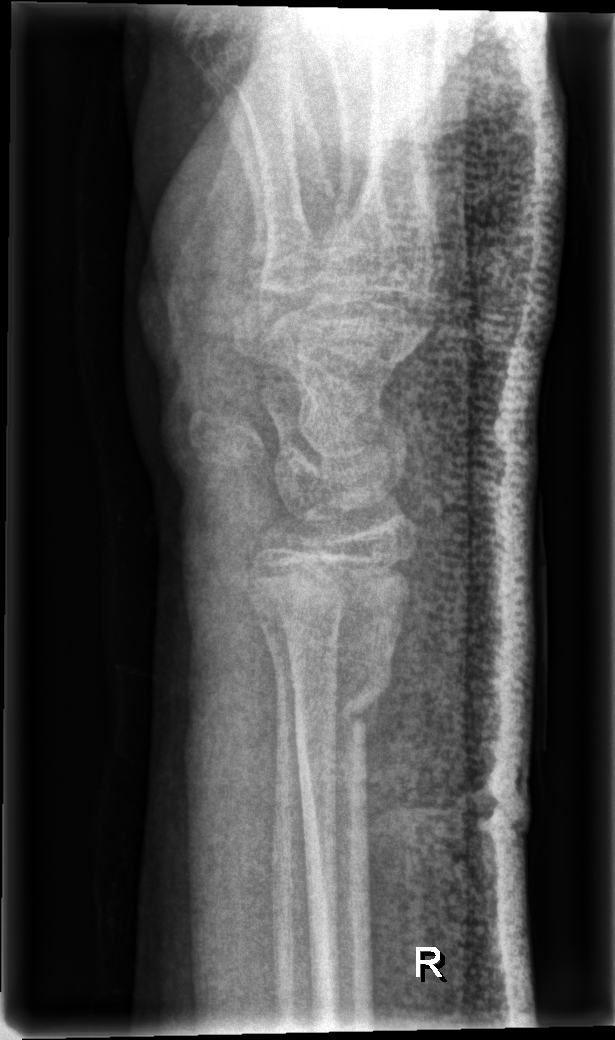 Right wrist radiograph | lateral projection | 13.1-year-old male | cast in situ | Siemens | 615 x 1040 px:
• Pixel coordinates, top-left origin, xyxy.
• Fx identified at 289,651,395,741.
• AO code 23r-M/2.1; 23u-E/7.